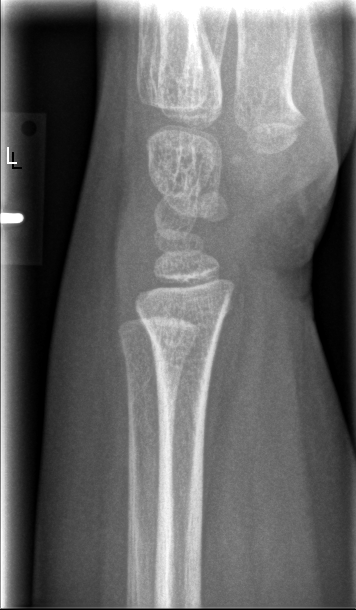
Lateral view | L wrist plain film | pediatric patient (girl, age 7.8).
Fracture: (133, 302, 225, 357).